Lateral projection | wrist radiograph | pediatric patient (girl, age 12.2) | 438 by 1116 pixels. 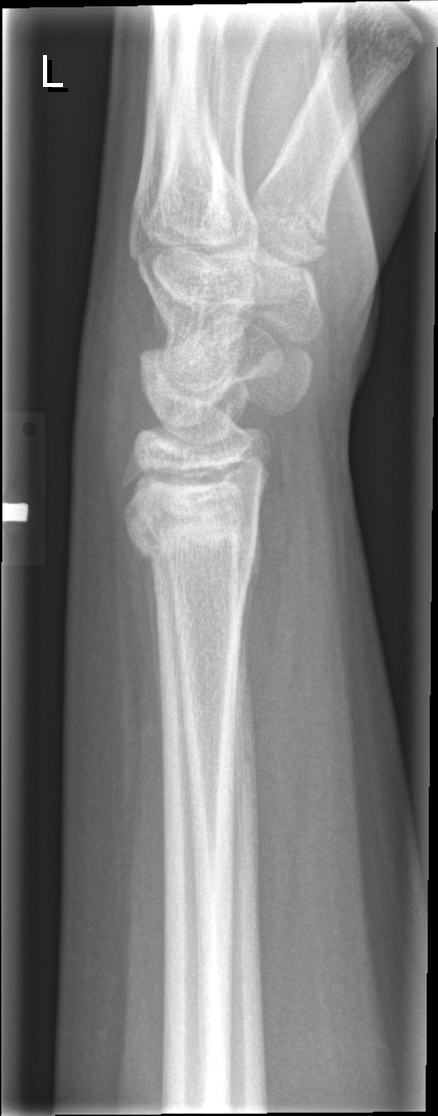 osteopenia: present
periosteal thickening: 130,540,164,715
Fx: 118,485,260,577